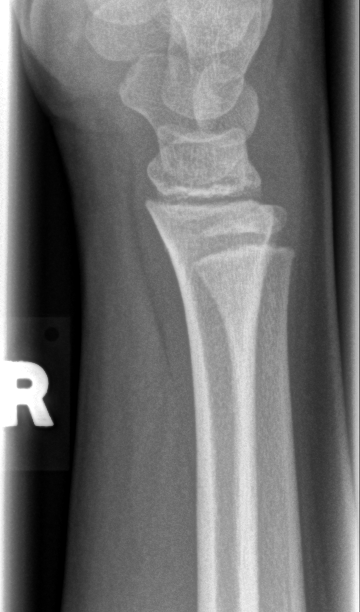
Lateral projection, right wrist radiograph, detector: Siemens, image 51.8 mm wide:
FINDINGS: No Fx annotated.